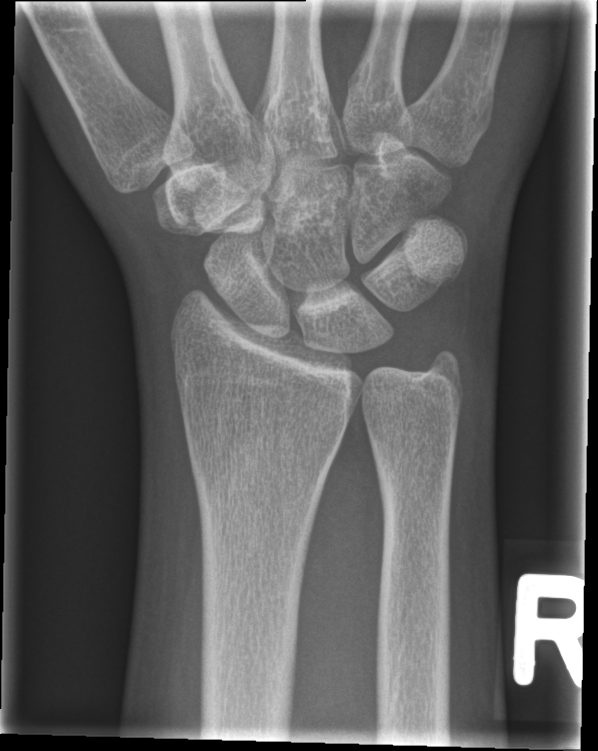
PA/AP · right plain radiograph of the wrist · index exam · image width 86.1 mm · 598x751.
Q: Any fracture seen?
A: Fx: none